Lat view · left wrist plain film · 5.8-year-old male · follow-up · image 84.0 mm wide · 583x1162
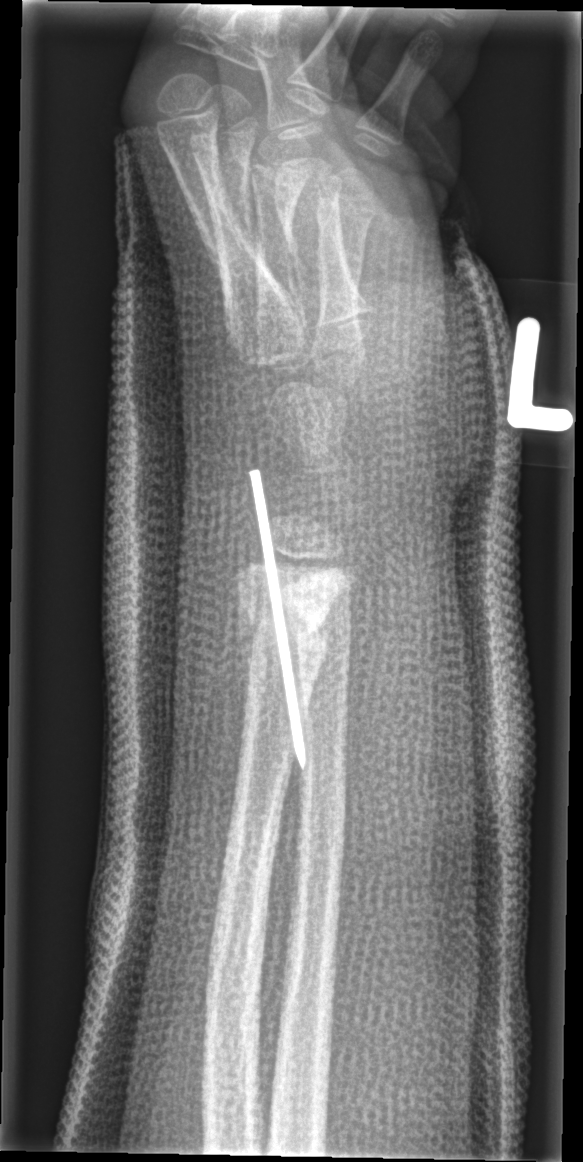 Hardware = 1 @ (246, 465, 309, 774)
Fx = 1 @ (231, 592, 333, 665)